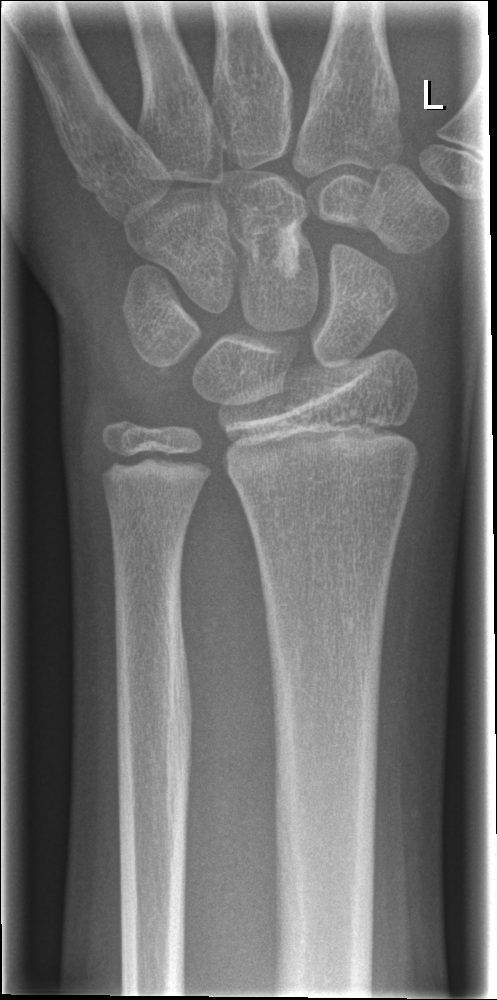 Lt pediatric wrist radiograph; frontal; Siemens; image width 71.6 mm; 497 by 1000 pixels:
* Osseous anomaly: (left=270, top=217, right=305, bottom=281).
* No fracture bounding box.